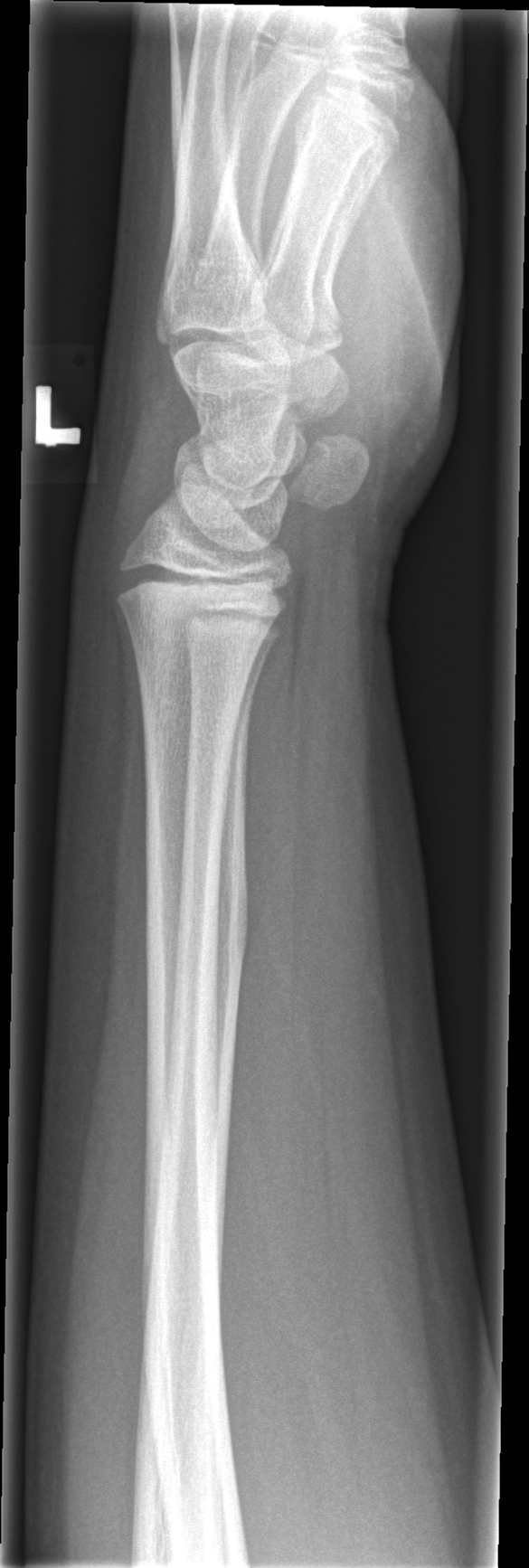
Left wrist XR, lat, age 13.4 y, boy:
fracture: none labeled